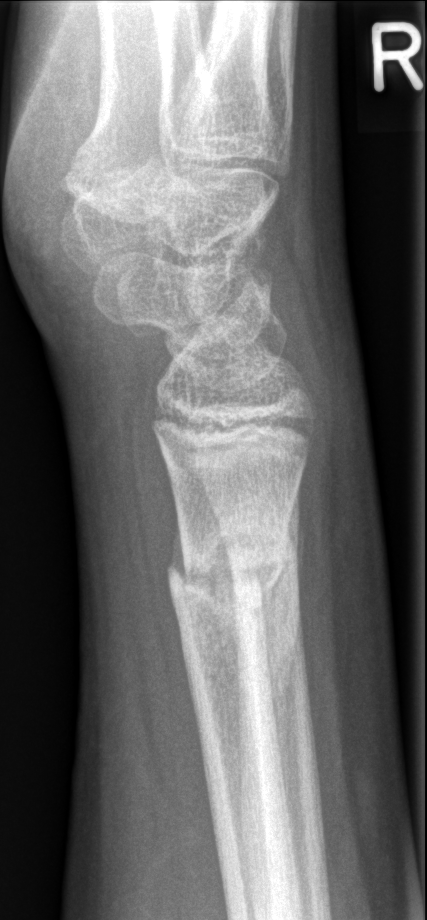 Lat; R wrist radiograph; 427 x 920 px.
Findings: AO/OTA classification: 23r-M/3.1; 23u-M/2.1. Fx: 166,502,307,647.